Left wrist X-ray; lateral; 5.8-year-old girl; detector: Siemens; 479 by 1004 pixels.

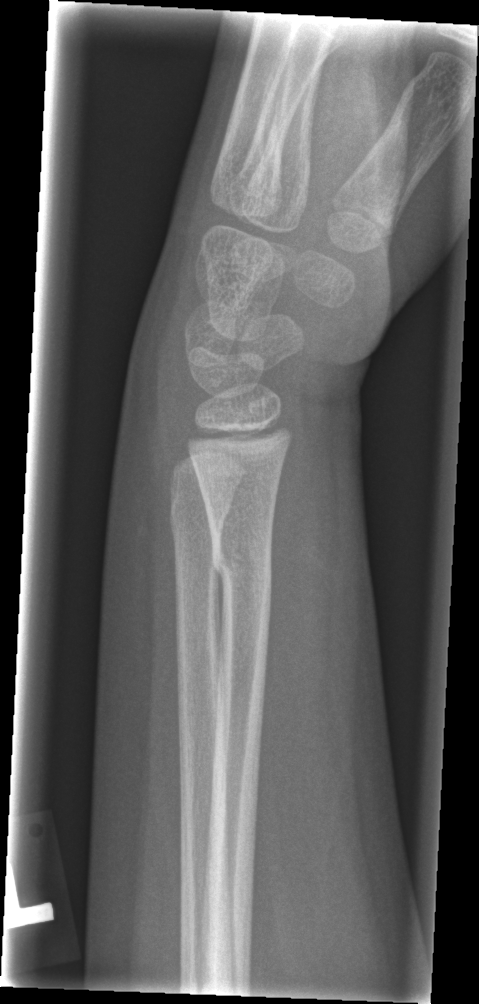
• Pixel coordinates, top-left origin, xyxy.
• Two Fx at (209, 532, 273, 599); (167, 494, 235, 543).